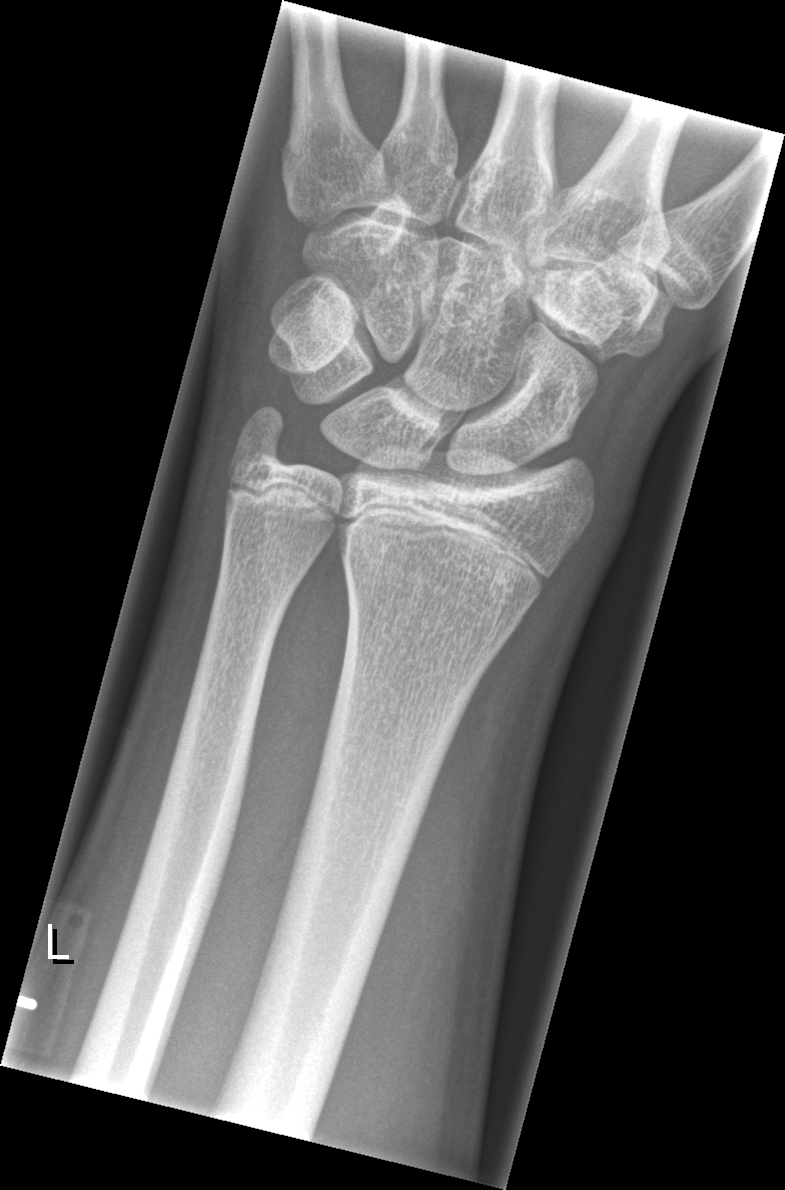

PA view, Lt wrist radiograph, pediatric patient (male, age 16.5) —
No fracture annotation.